PA projection, L wrist plain film, acquired on Siemens.
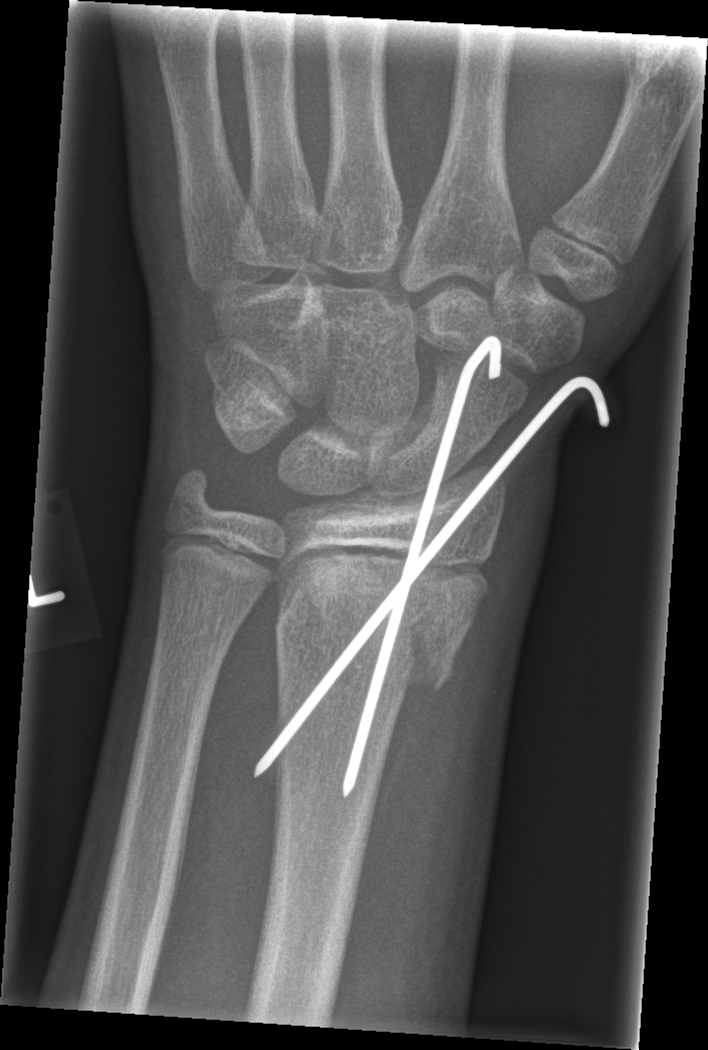

• Bone fractures — 271,539,495,724
  161,462,226,528.
• Metallic implant: 250,333,613,799.
• AO/OTA classification: 23r-E/2.1; 23u-E/7.
• One periosteal new bone at 368,669,446,840.